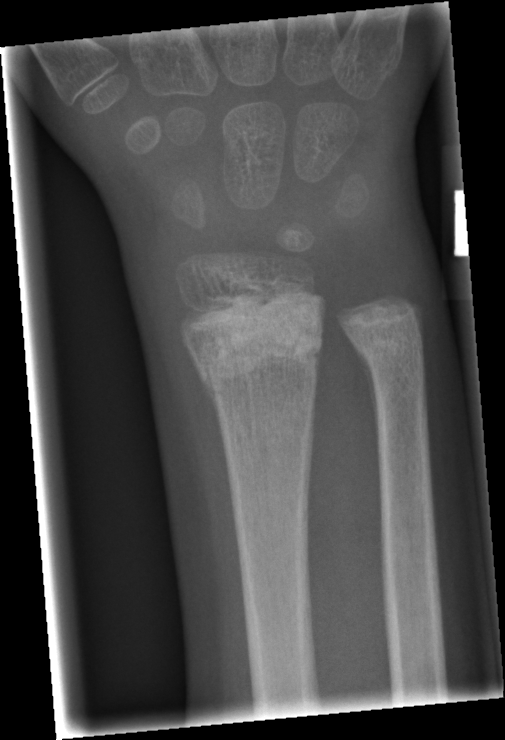 Right wrist XR · PA projection.
{"fracture": "2 @ <178,289>-<328,401> <344,309>-<431,375>", "periostealreaction": "<359,357>-<377,441>"}